R wrist XR, lat, 10-year-old girl, Siemens —

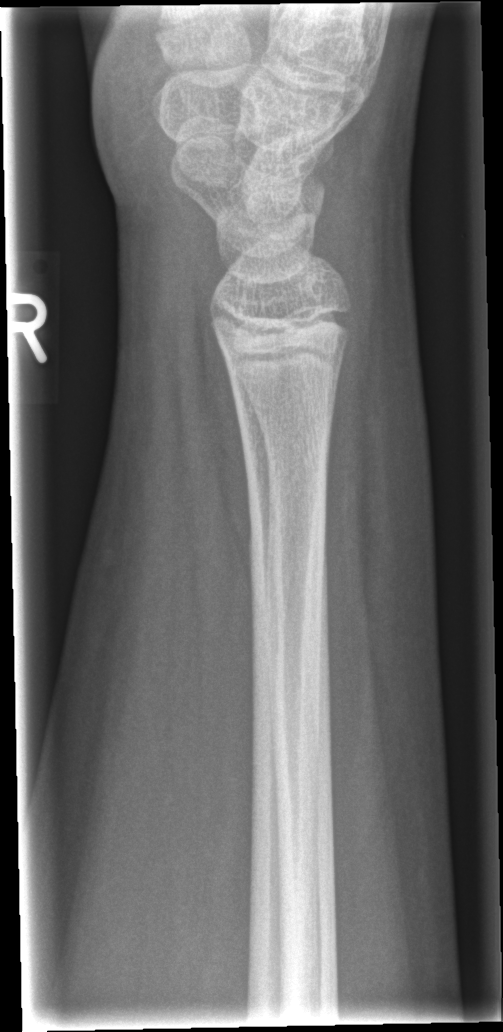
fracture: none labeled